PA/AP, left plain radiograph of the wrist, image size 630x1536
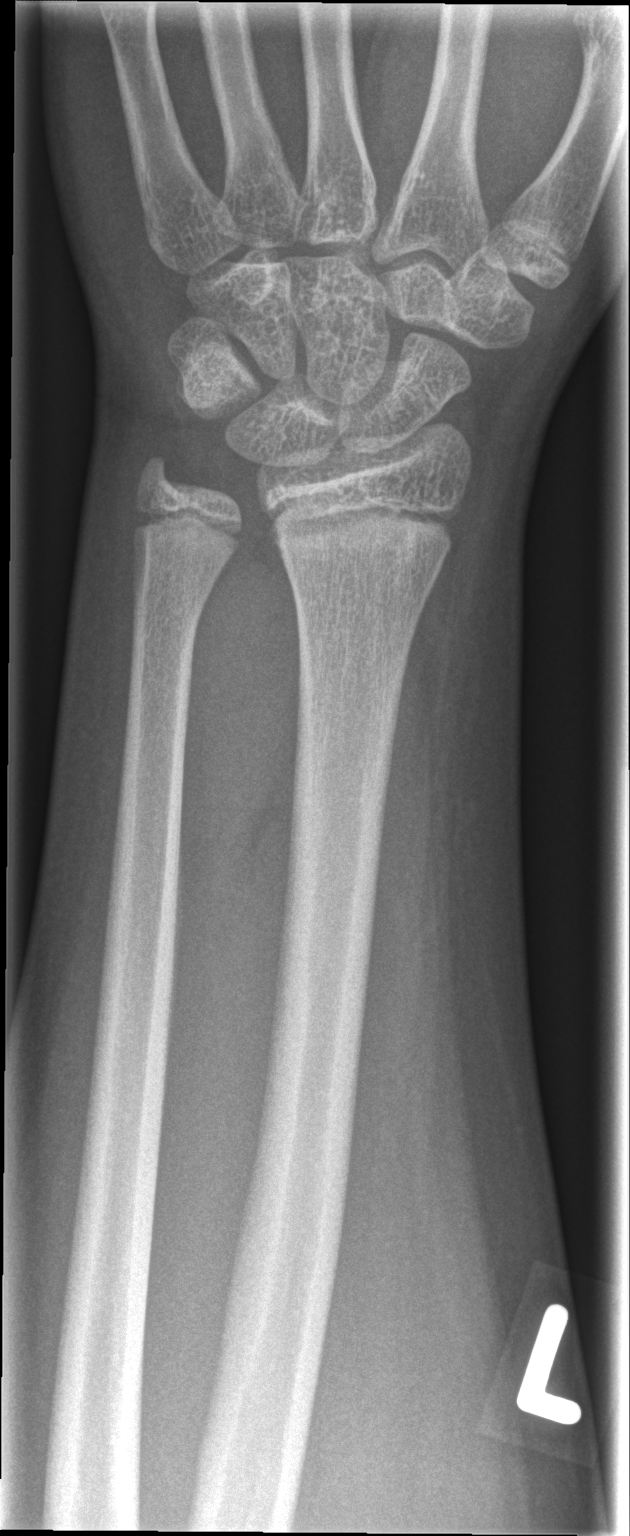

{
  "fracture": "none labeled"
}